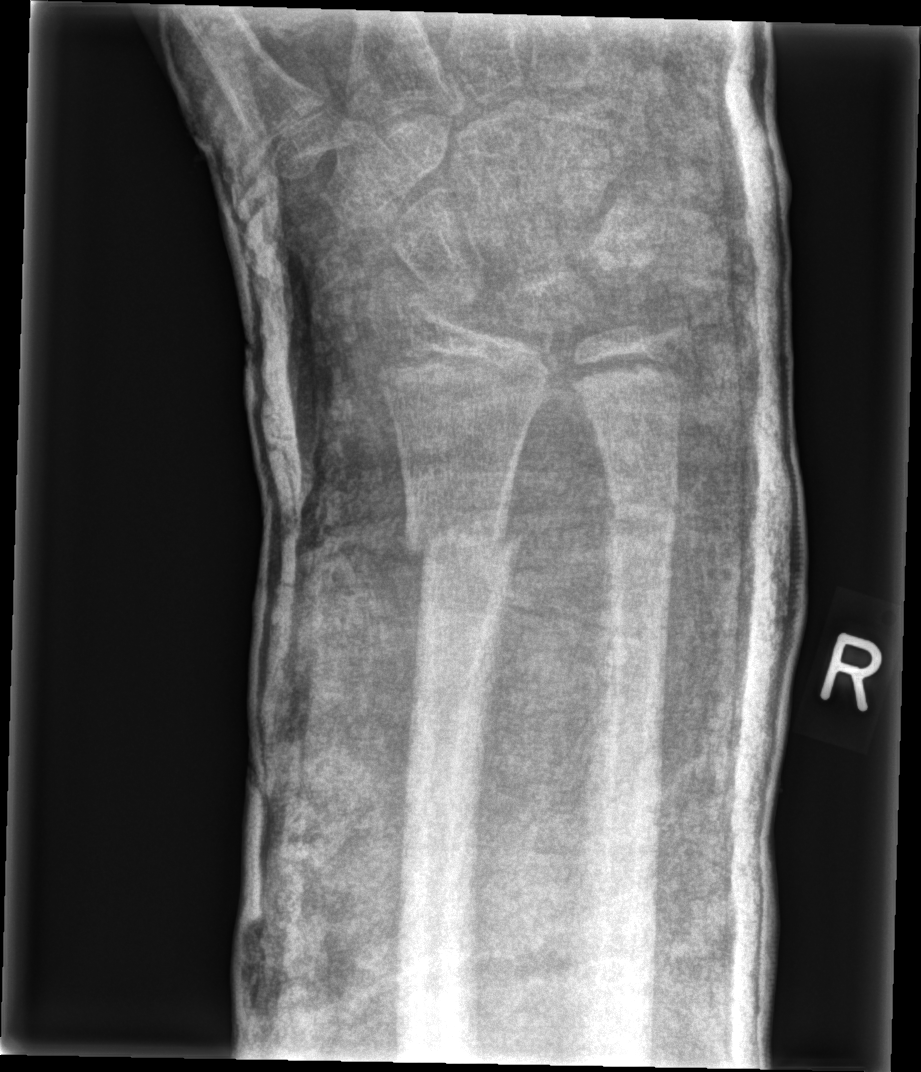
Rt wrist plain film, posteroanterior projection, 11.8y M, follow-up study.
AO/OTA classification: 23-M/3.1. Bone fracture identified at 398 506 527 584
  602 495 682 560.